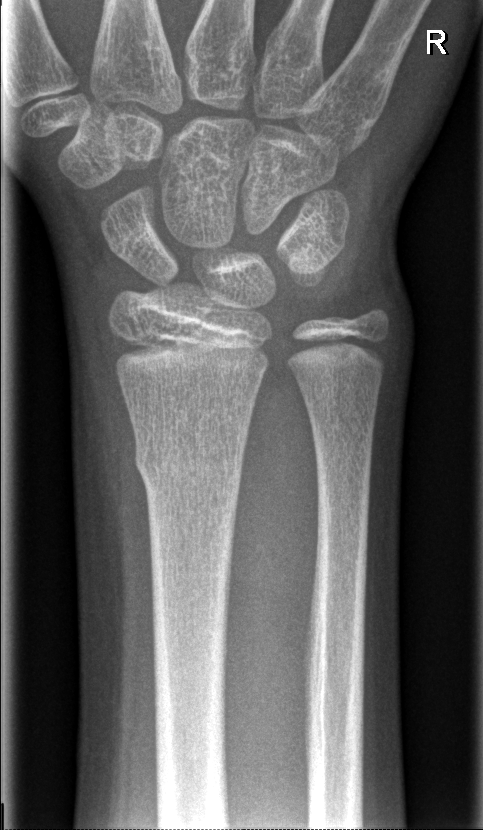

PA view; Rt wrist radiograph; age 10.5 y, female; initial study —
Coordinates are [x1, y1, x2, y2] in image pixels. AO code 23r-M/2.1. Fx — <130,432>-<247,492>.